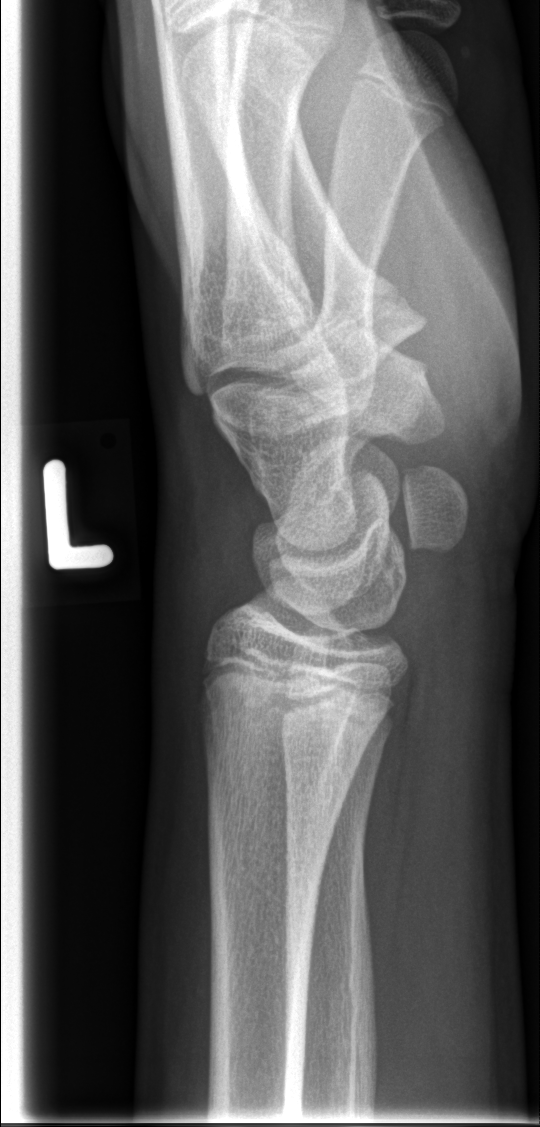

Lat | Lt pediatric wrist radiograph | 16.7y M
No fracture annotation.